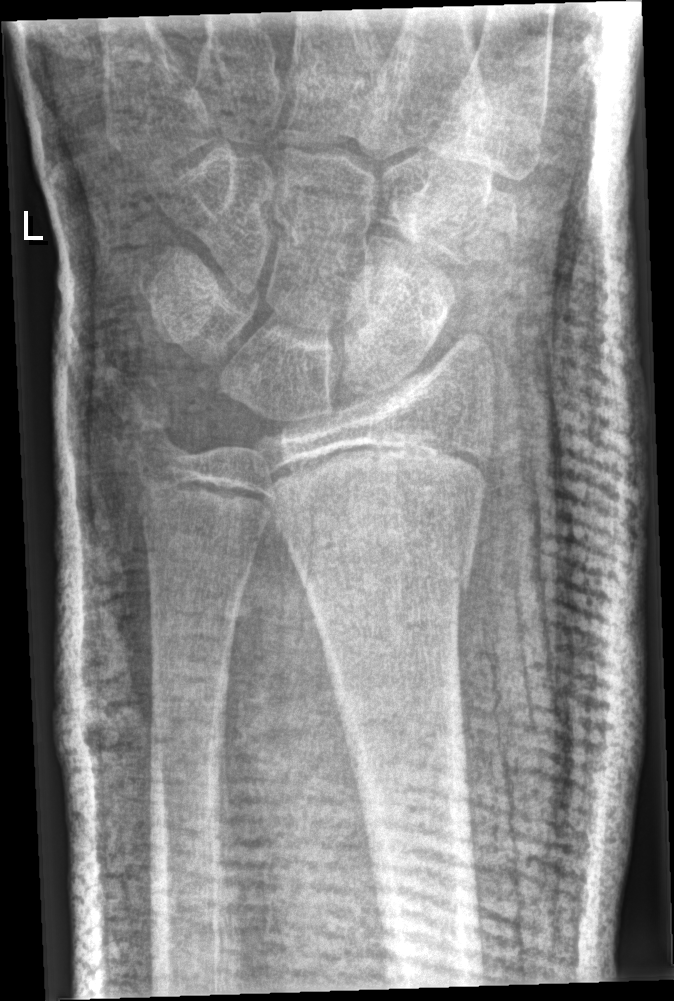 AP; L wrist plain film; 14.4-year-old boy; imaged through cast:
Bone fracture — (left=274, top=492, right=487, bottom=627).